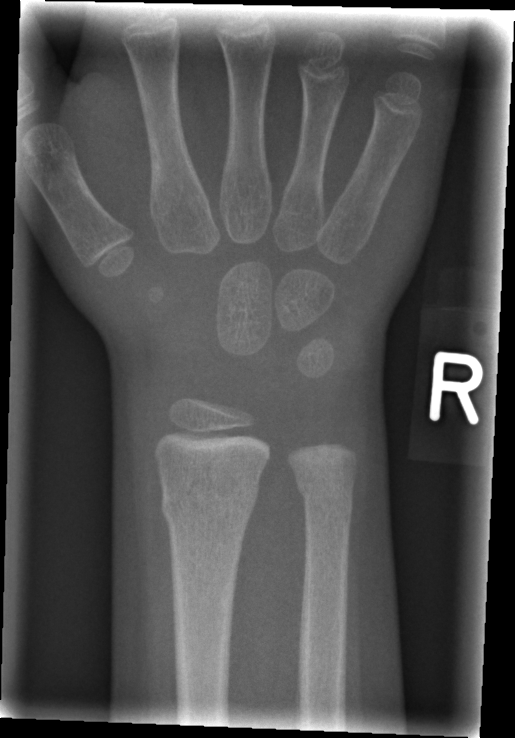

Right wrist radiograph · posteroanterior · 4-year-old female:
FINDINGS: Fracture: bbox(159, 479, 262, 527) bbox(294, 475, 357, 523).